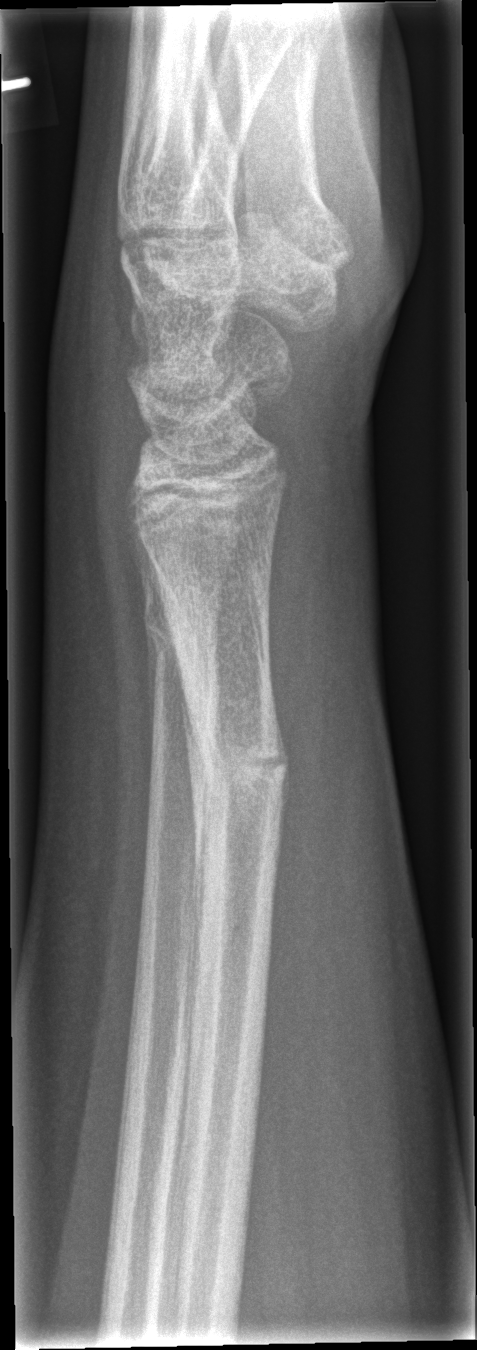
Lat; left pediatric wrist radiograph; 477x1350.
Bone fractures — 183,710,286,823
  141,581,223,665. Periosteal new bone: 179,676,219,1001; 147,629,165,788. AO code 23-M/2.1. Decreased bone density (osteopenia).